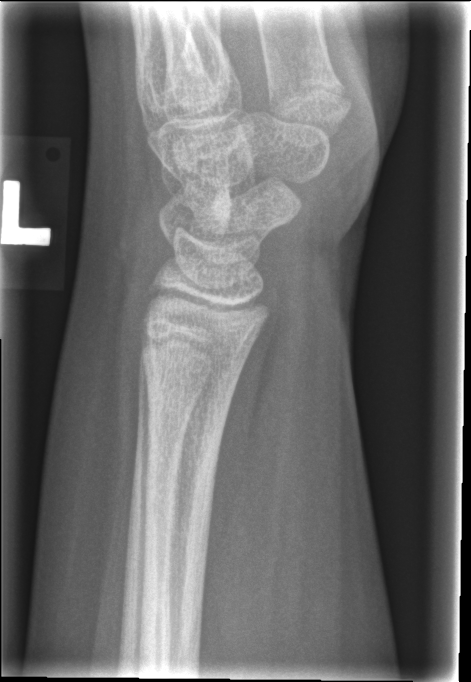

Left wrist plain film; lat; female, 11.2 yo —
FINDINGS: Fx: none. Bone lesion — bbox(203, 183, 234, 227).